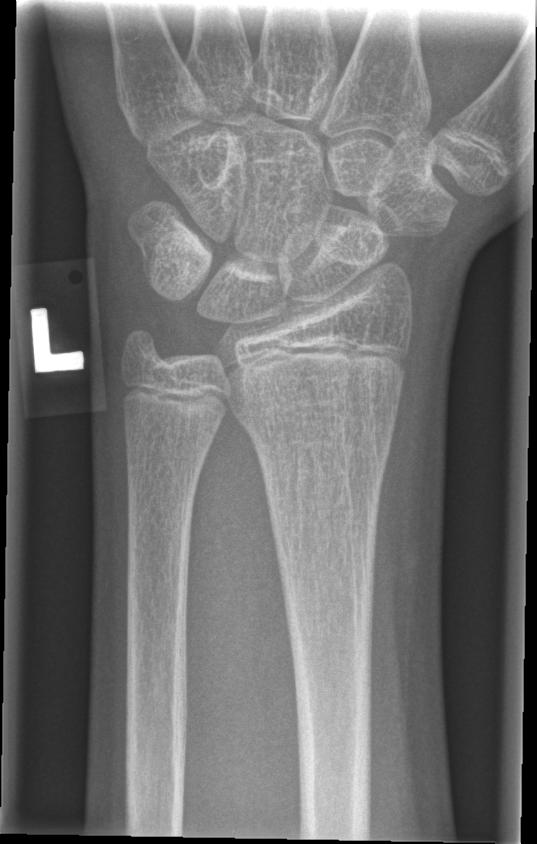

Lt wrist XR | 13.8y F | image size 537x844:
AO code = 23r-M/2.1
Bone fracture = present but not clearly seen in this view